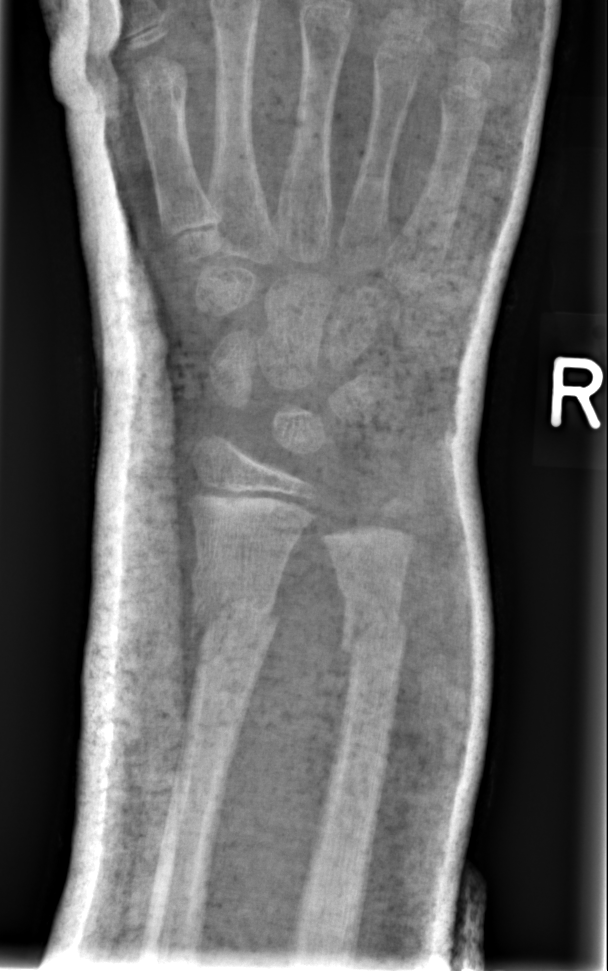

Right wrist plain film; PA projection; 6.5-year-old girl; follow-up; cast present; detector: Siemens; image width 87.6 mm
- Coordinates are [x1, y1, x2, y2] in image pixels.
- Two fractures at 187,556,285,660
  334,601,412,662.